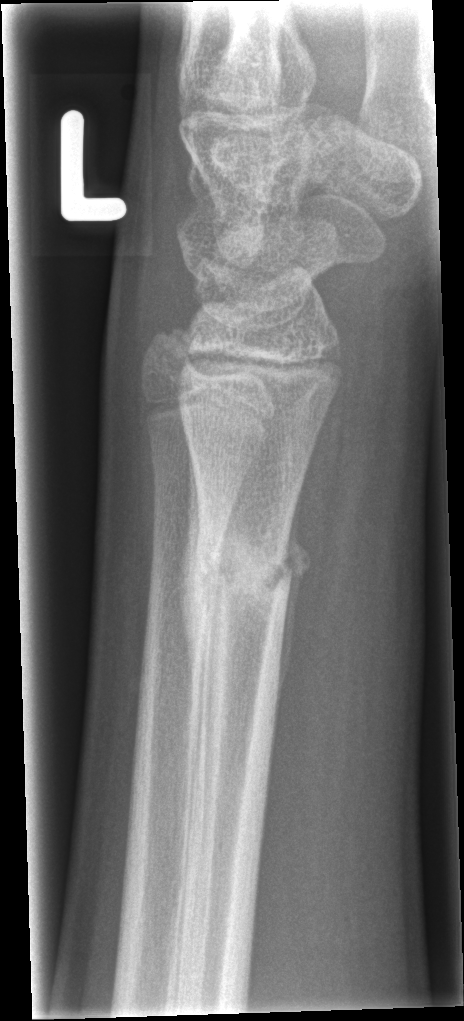 Left wrist radiograph, lat projection, 12.9y M, follow-up study, image width 66.8 mm, image size 464x1021:
periosteal new bone = 2 @ <272,483>-<309,728>, <179,445>-<205,713>
AO/OTA = 23r-M/3.1; 23u-E/7
Fx = 2 @ <180,519>-<308,633>; <140,321>-<201,374>